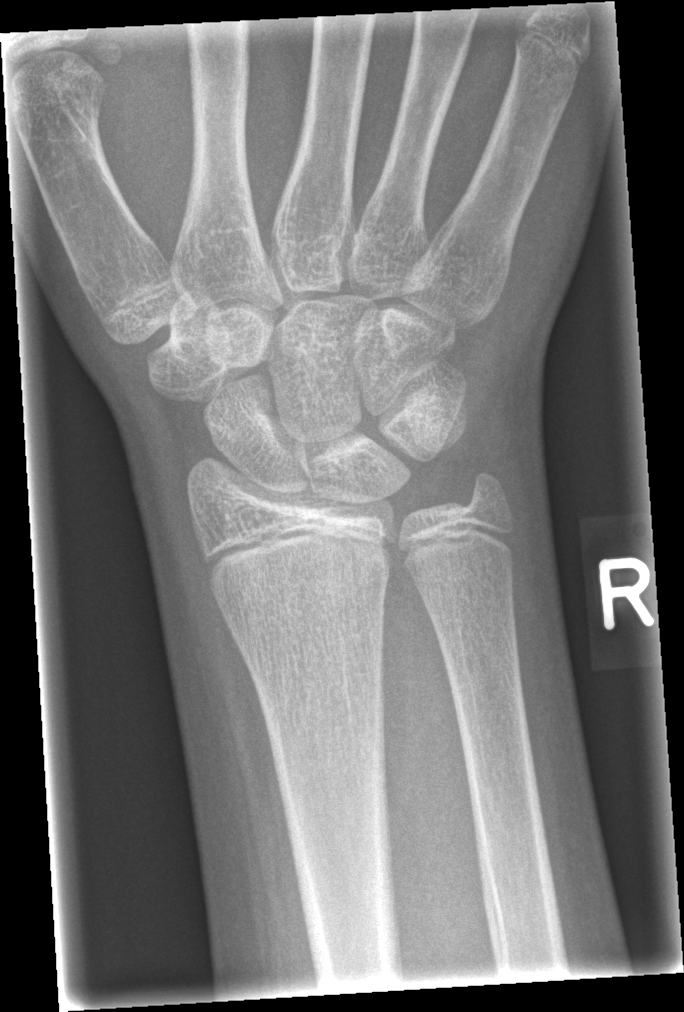 Right wrist XR; posteroanterior; age 12.1 y, female
AO/OTA classification: 23r-M/2.1. Fracture present but not clearly seen in this view.